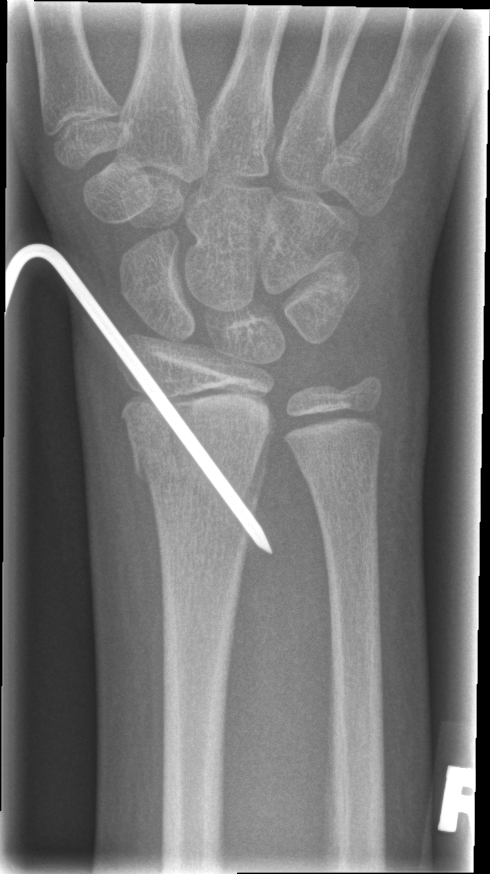 Rt plain radiograph of the wrist; PA; 9.9-year-old female —
One Fx at 128,432,271,514. One hardware at 4,242,275,556. Fracture classified AO/OTA 23r-M/3.1.